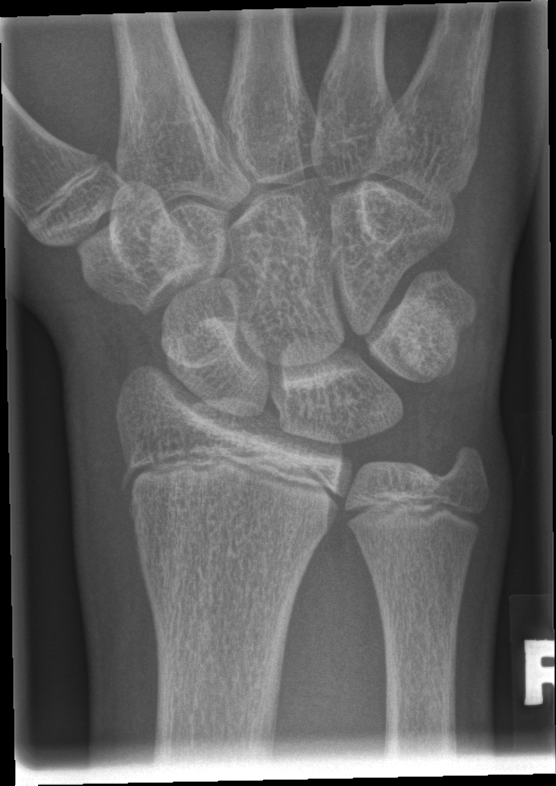

R wrist X-ray · PA/AP · detector: Siemens · image 80.1 mm wide · 556 x 786 px:
Fx = none labeled